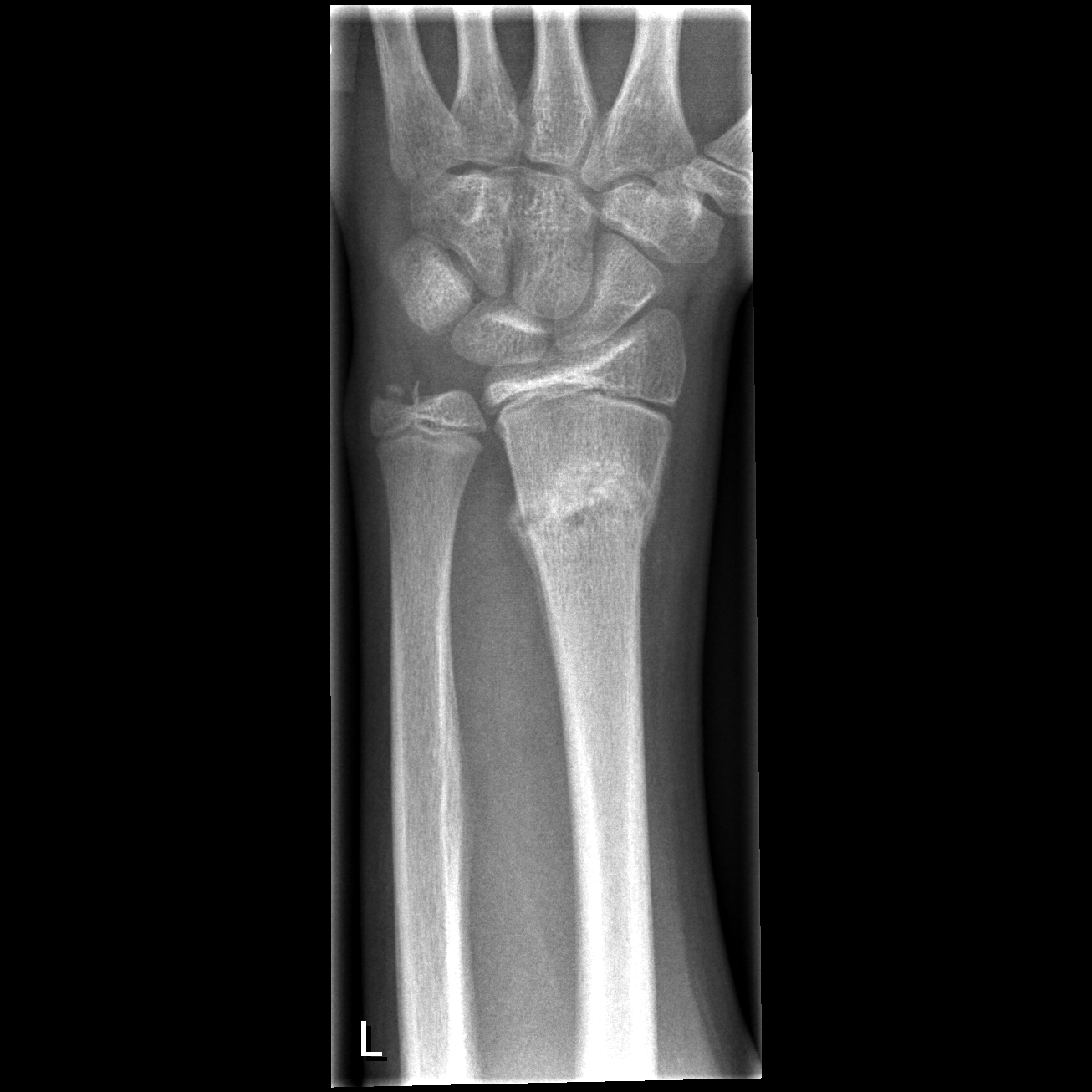

Left wrist plain film | PA/AP view
- Coordinates are [x1, y1, x2, y2] in image pixels.
- Fx: 509,447,661,556
  361,366,432,429.
- Fracture classified AO/OTA 23r-M/3.1; 23u-E/7.
- Periosteal reaction: 505,478,561,693
  635,435,671,669.
- Osteopenic.